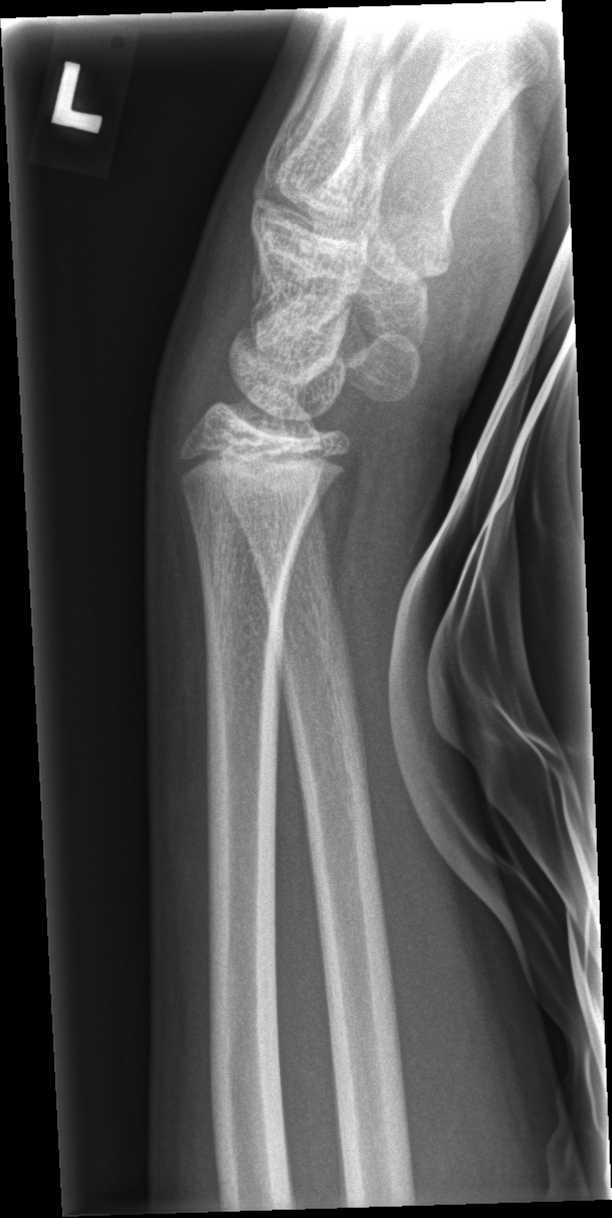
Lateral projection; Lt wrist radiograph; age 13.5 y, female
FINDINGS: Fracture: none labeled.